Right wrist plain film; frontal projection; image size 473x1106.
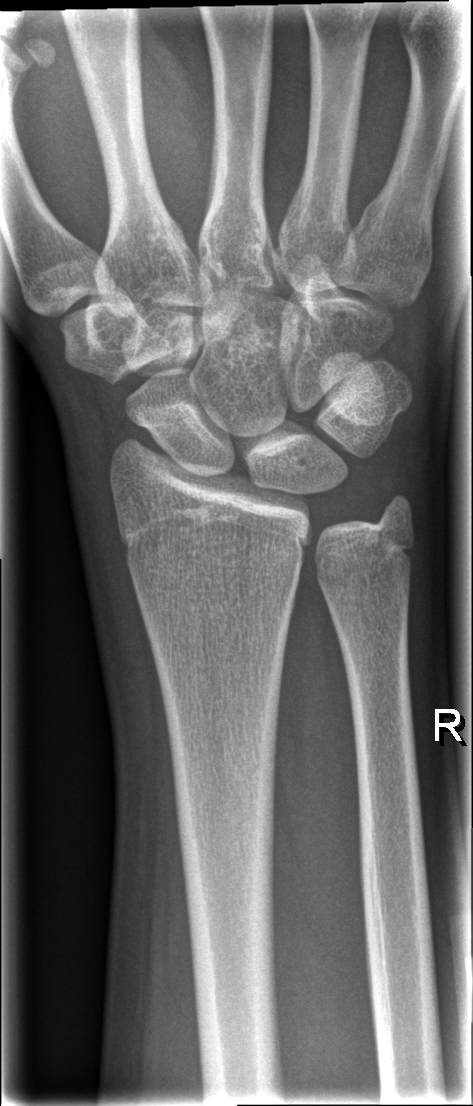
  fracture: none labeled